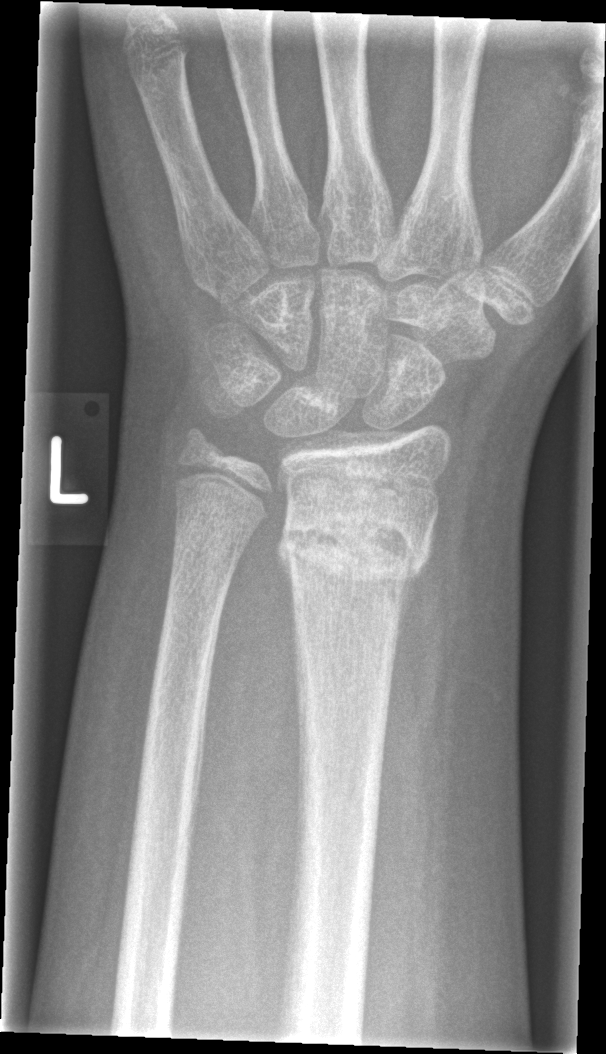

Frontal, left wrist XR, follow-up study.
Pixel coordinates, top-left origin, xyxy. Two Fx at (left=275, top=501, right=437, bottom=617), (left=170, top=415, right=226, bottom=466).